AP view; left wrist X-ray; subsequent exam; in cast; detector: Siemens: 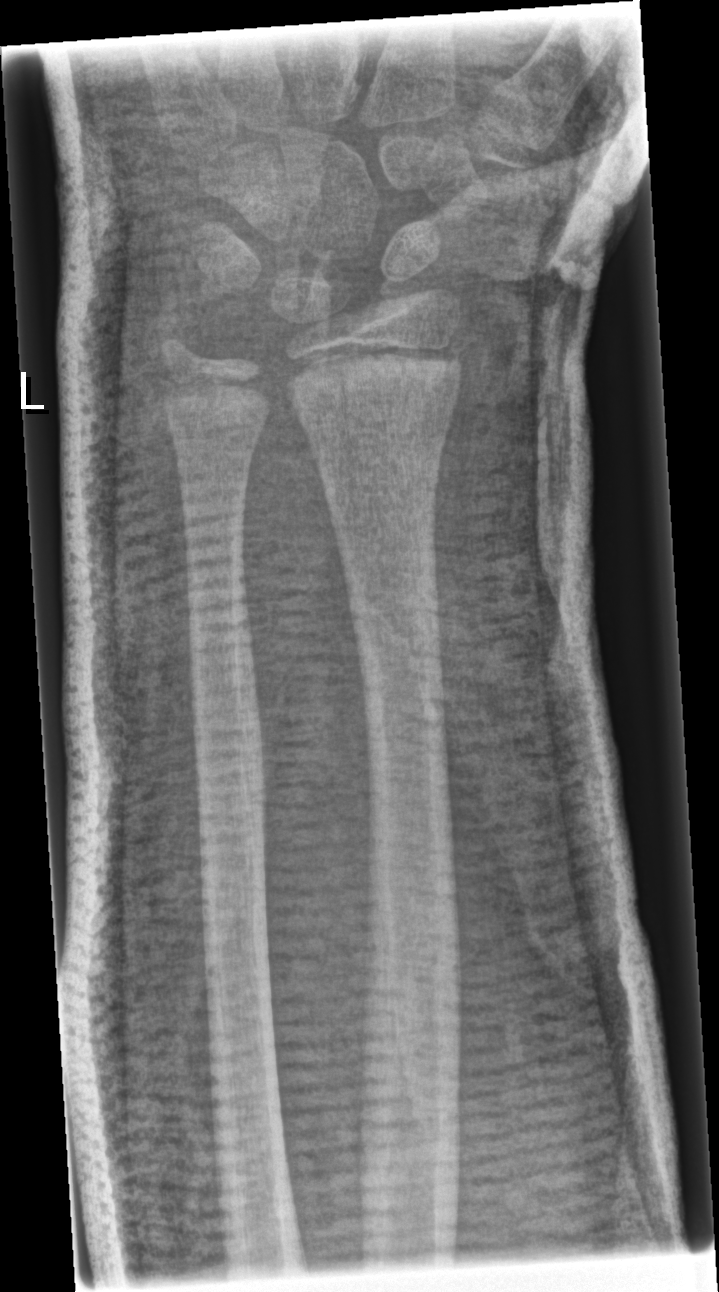
Findings: Fracture: (281, 333, 471, 425). AO code 23r-E/1.